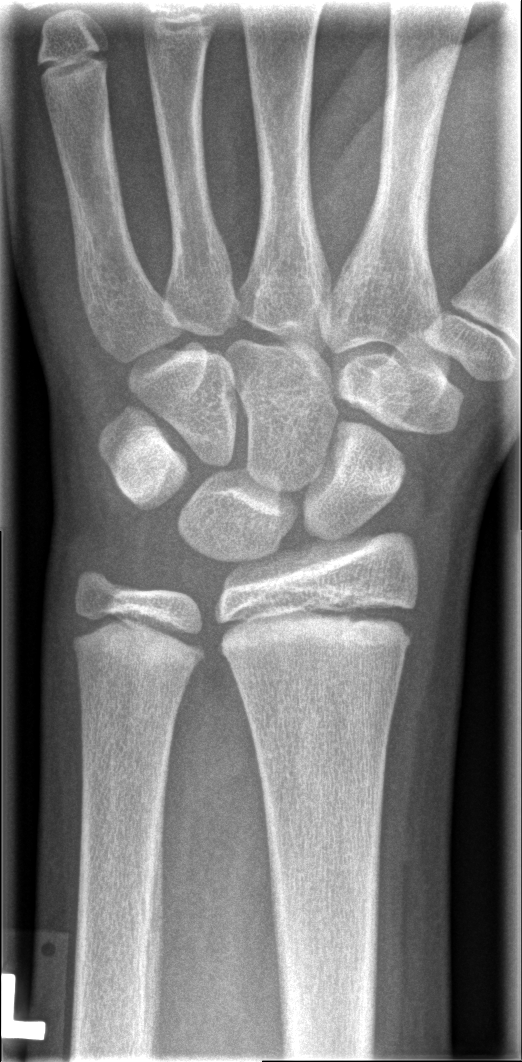 PA view · Lt pediatric wrist radiograph:
Q: Locate any fractures.
A: Fracture: none labeled